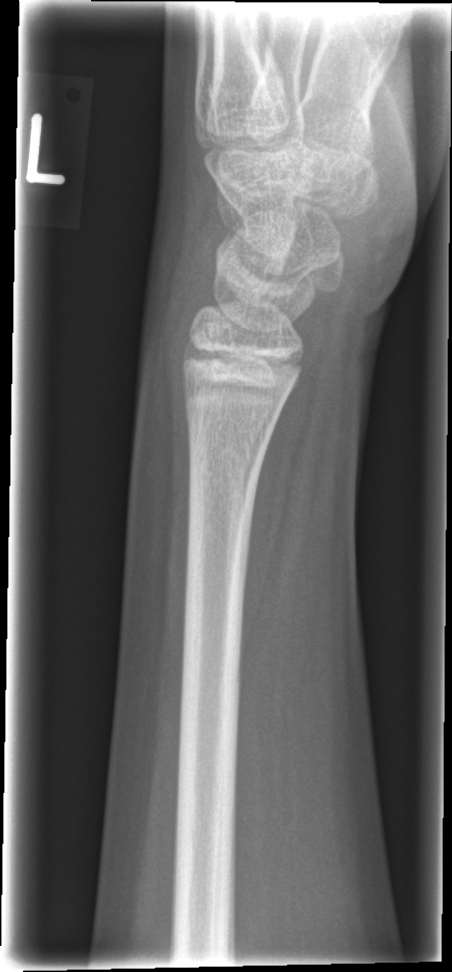

L wrist radiograph | lateral projection | 12.6-year-old female
fracture: none labeled